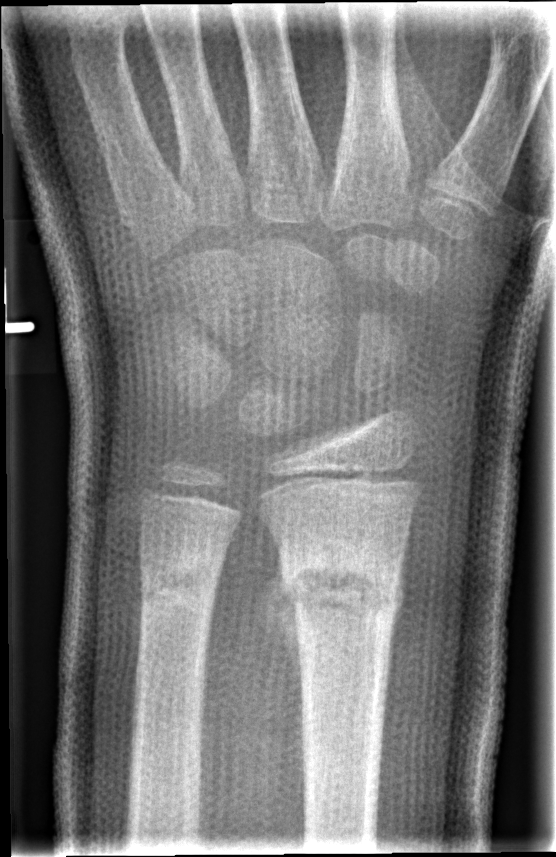 Lt pediatric wrist radiograph, PA projection, male, 8.6 yo, subsequent exam, in cast.
Fx: [x1=275, y1=536, x2=406, y2=635] [x1=133, y1=547, x2=227, y2=612]
Periosteal new bone: 1 @ [x1=254, y1=551, x2=303, y2=692]